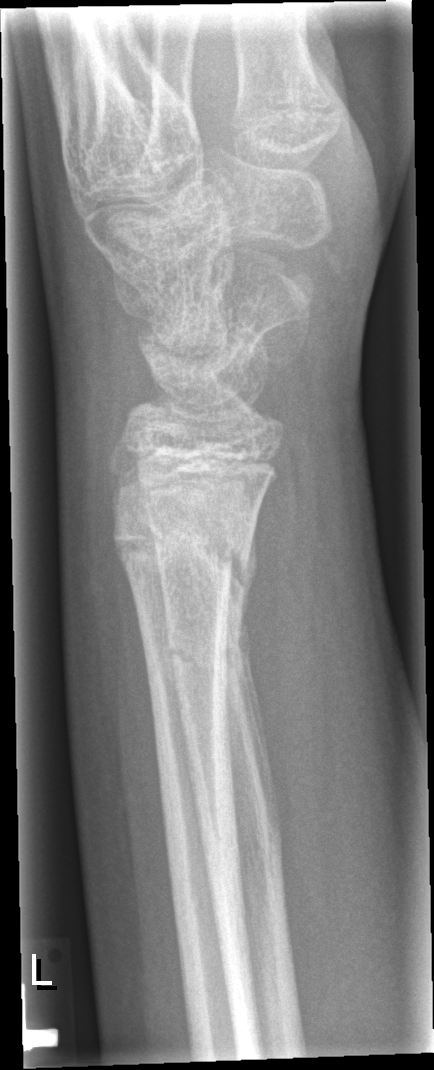
Left wrist plain film · lateral · subsequent exam · Siemens
FINDINGS — AO/OTA classification: 23r-M/3.1; 23u-M/2.1; 23u-E/7. One periosteal reaction at <238,521>-<278,832>. Osteopenia. Two Fx at <108,512>-<259,600>; <162,617>-<251,689>.